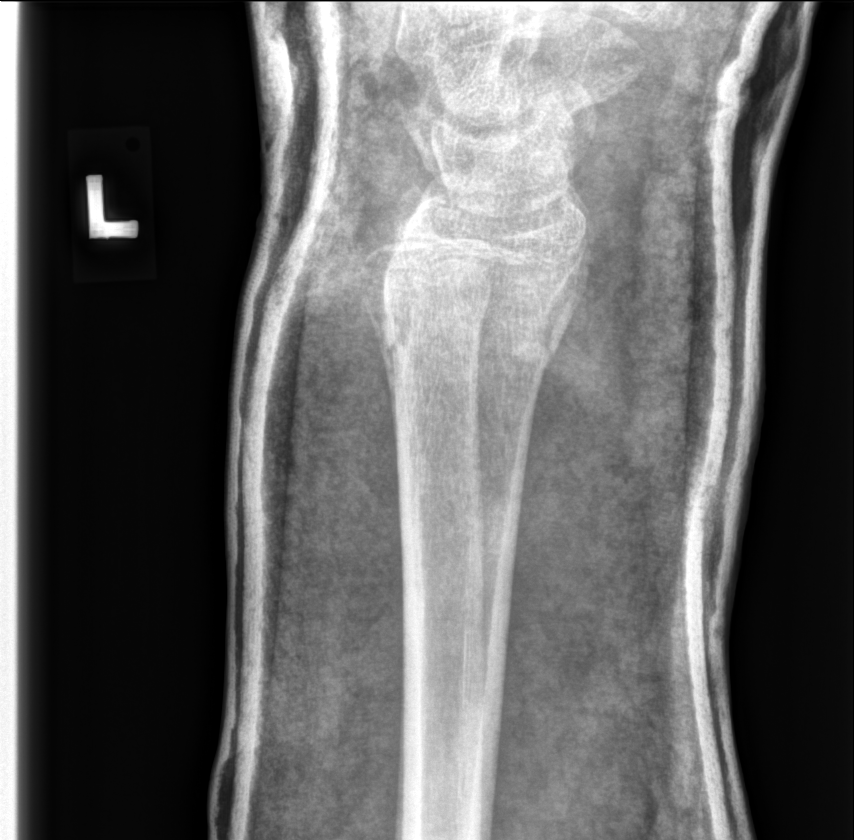

Lateral, Lt plain radiograph of the wrist, 15.8y M, subsequent exam, imaged through cast —
(bounding boxes in image-pixel xyxy)
AO code = 23r-M/3.1; 23u-E/7
Fracture = 1 @ [x1=379, y1=243, x2=593, y2=376]